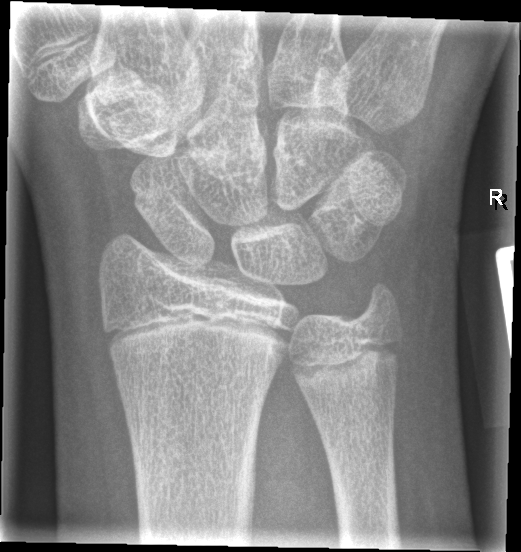
PA/AP view · Rt wrist radiograph · 12.7-year-old female.
FINDINGS — No fracture annotation.